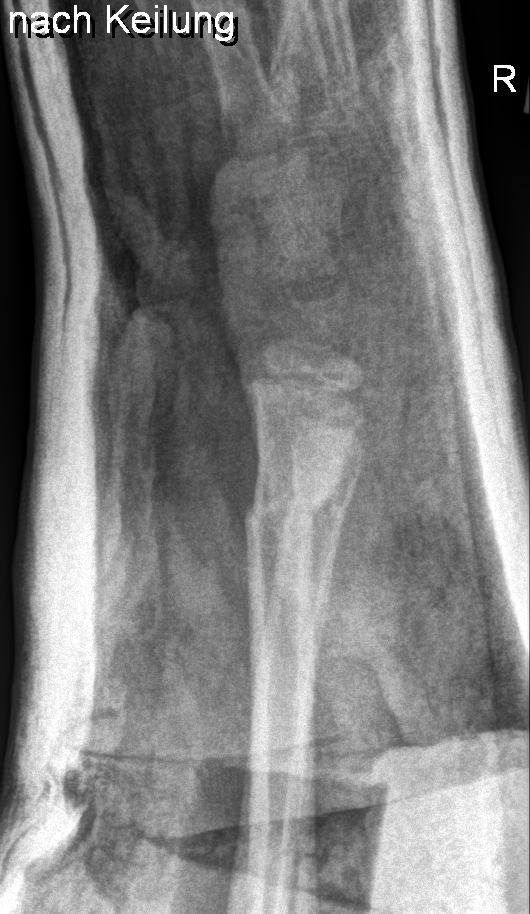 Right wrist X-ray; lat; 8.7y M; detector: Siemens
(coordinates are [x1, y1, x2, y2] in image pixels)
Bone fracture = 2 @ <239,477>-<343,531>, <280,487>-<357,527>